Left wrist X-ray · frontal projection 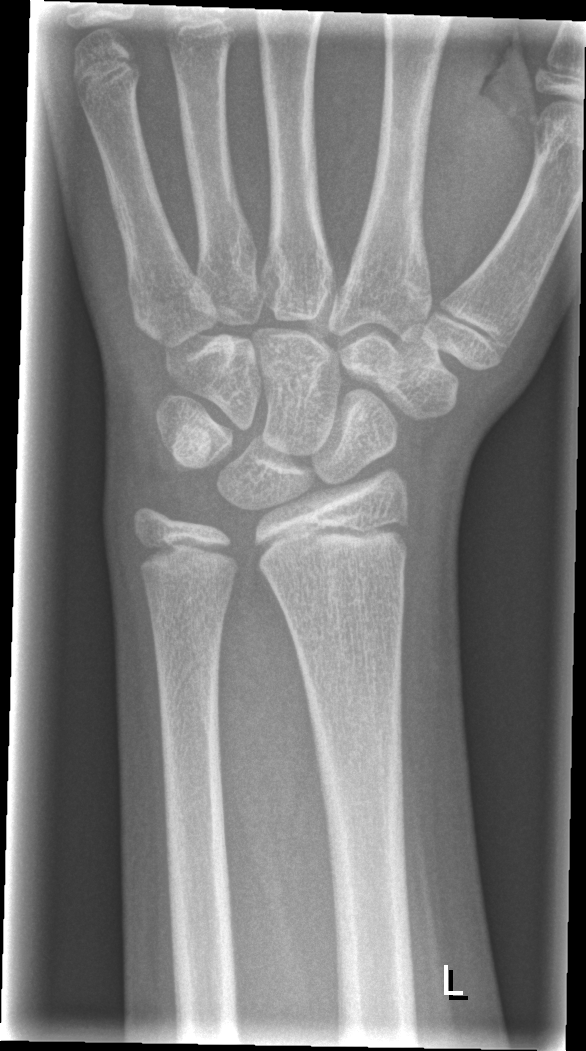

fracture: none labeled